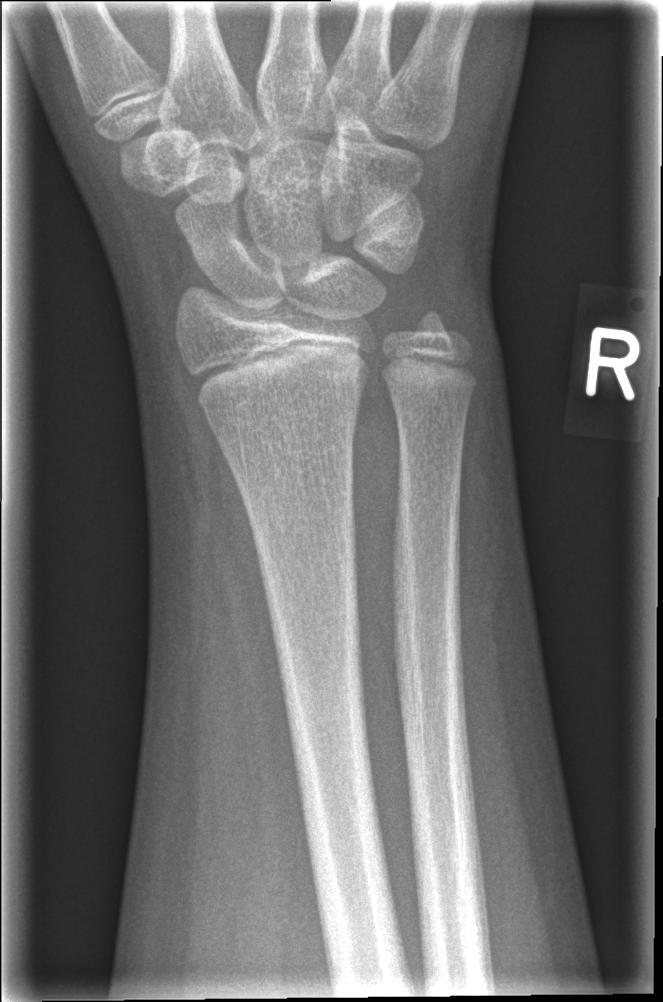

Right wrist X-ray; AP projection; pediatric patient (female, age 10.9); image 95.5 mm wide
bone fracture: none labeled